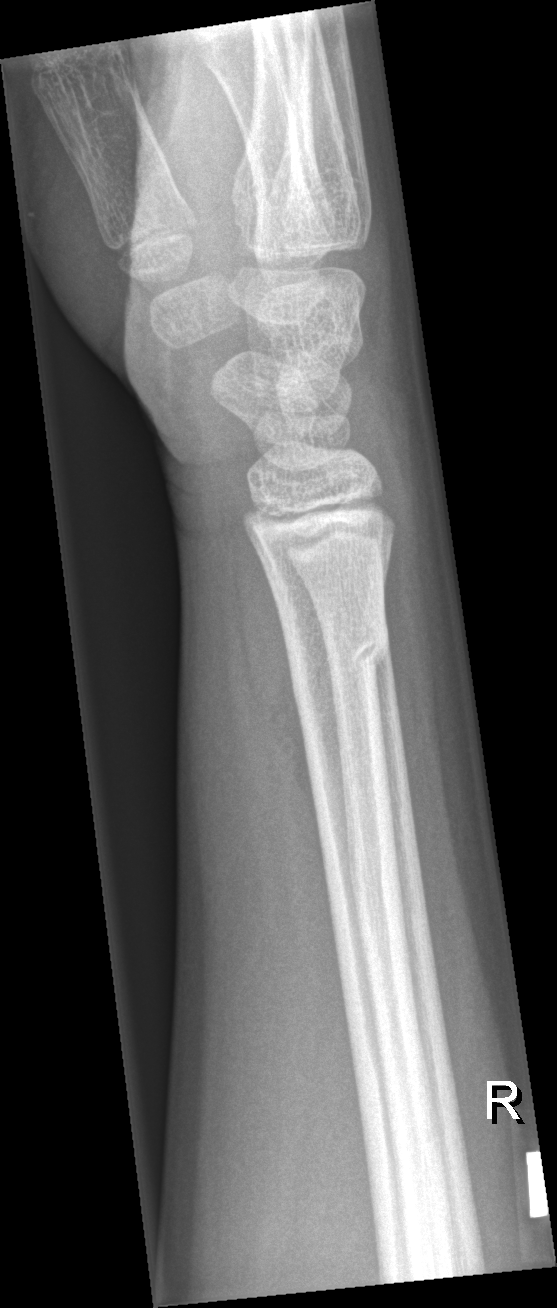 Right wrist radiograph | lat projection | presentation radiograph | image size 557x1308 —
FINDINGS: (pixel coordinates, top-left origin, xyxy) Fracture classified AO/OTA 23r-M/2.1. Fx: <285,612>-<393,695>. Pronator quadratus fat-pad sign identified at <233,541>-<323,822>.